Left wrist pediatric wrist radiograph, PA projection, age 7 y, female, 391x666 — 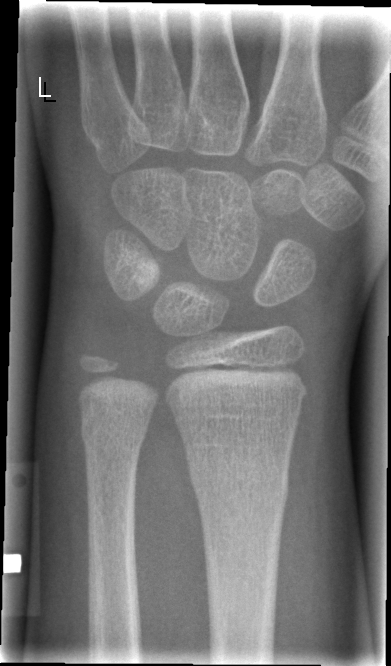 Bounding boxes in image-pixel xyxy.
AO code 23-M/2.1.
Two Fx at [186, 451, 292, 515]; [78, 413, 154, 458].